Right wrist XR | lateral view | 9-year-old girl | index exam | acquired on Siemens.

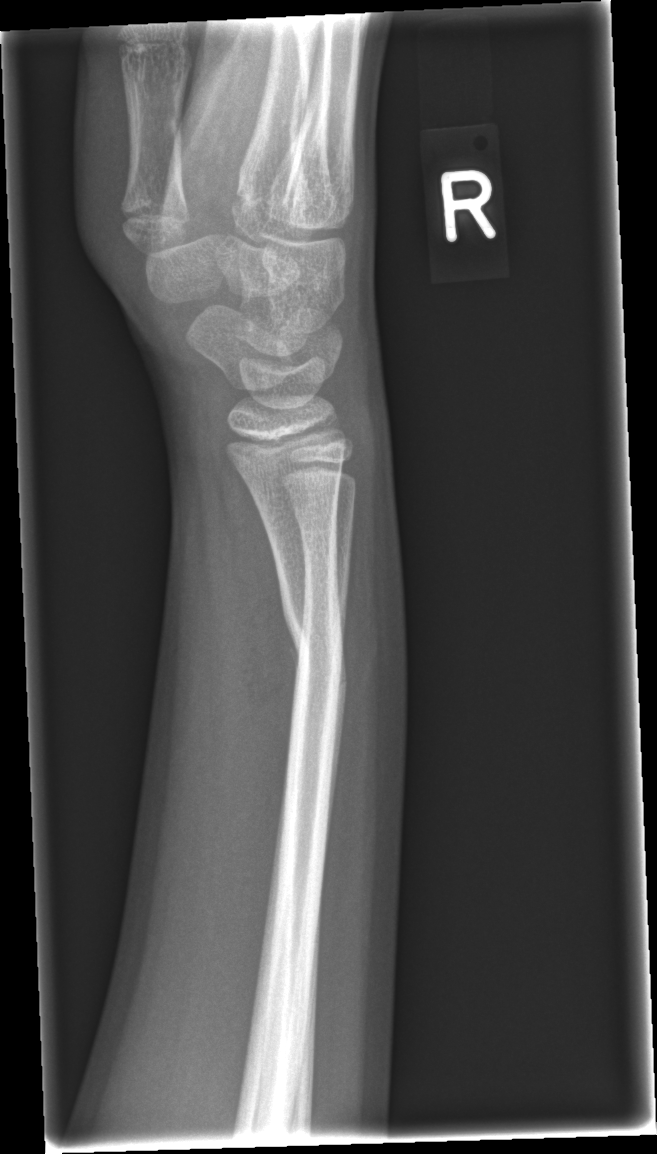
(pixel coordinates, top-left origin, xyxy)
Q: Is there a fracture?
A: One fracture at [x1=277, y1=585, x2=352, y2=702]
Q: AO code?
A: AO/OTA classification: 22r-D/2.1
Q: Pronator fat-pad sign?
A: Pronator quadratus fat-pad sign identified at [x1=214, y1=439, x2=302, y2=782]